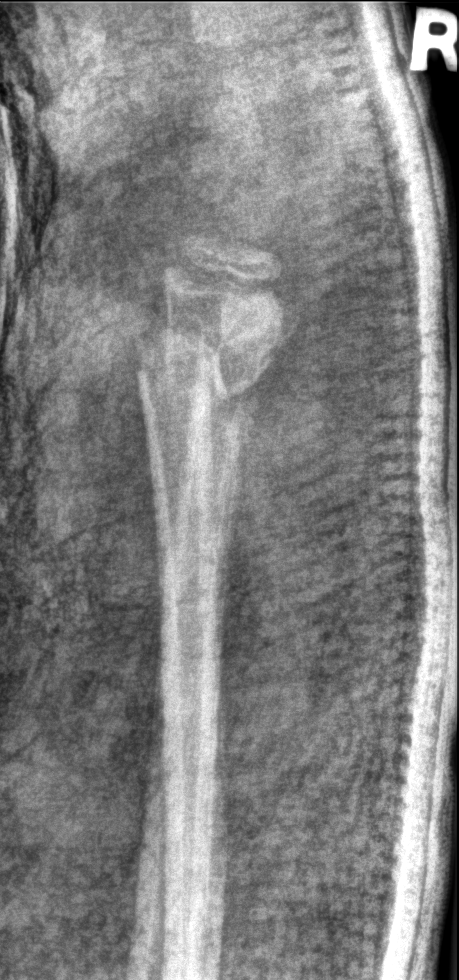
Lat view | Rt pediatric wrist radiograph | female, 6.1 yo | imaged through cast | image 66.1 mm wide —
AO code: 23-M/3.1
Bone fracture: (131, 321, 279, 434)